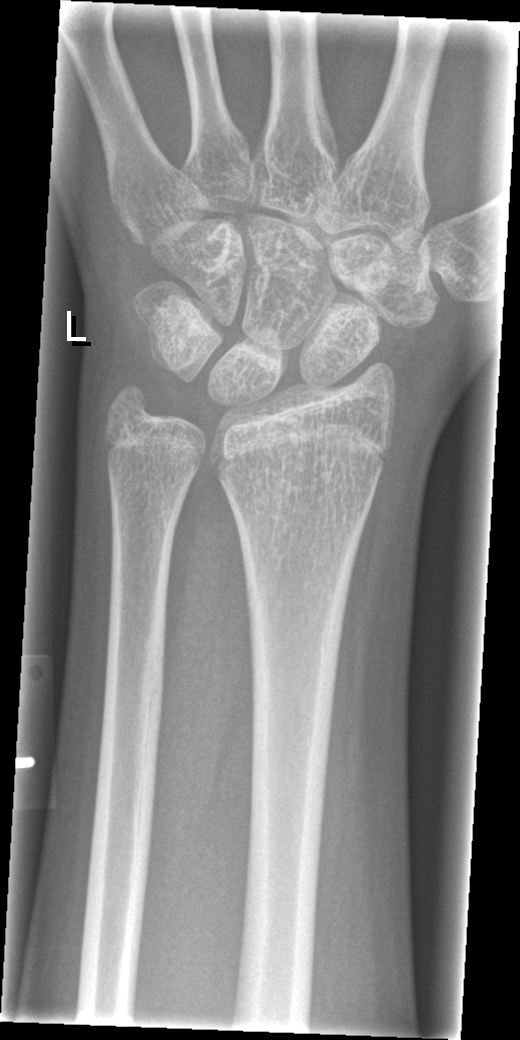
Posteroanterior projection · left wrist XR · female, 15.4 yo · Siemens · 74.9 mm image width.
FINDINGS: No fracture labeled.